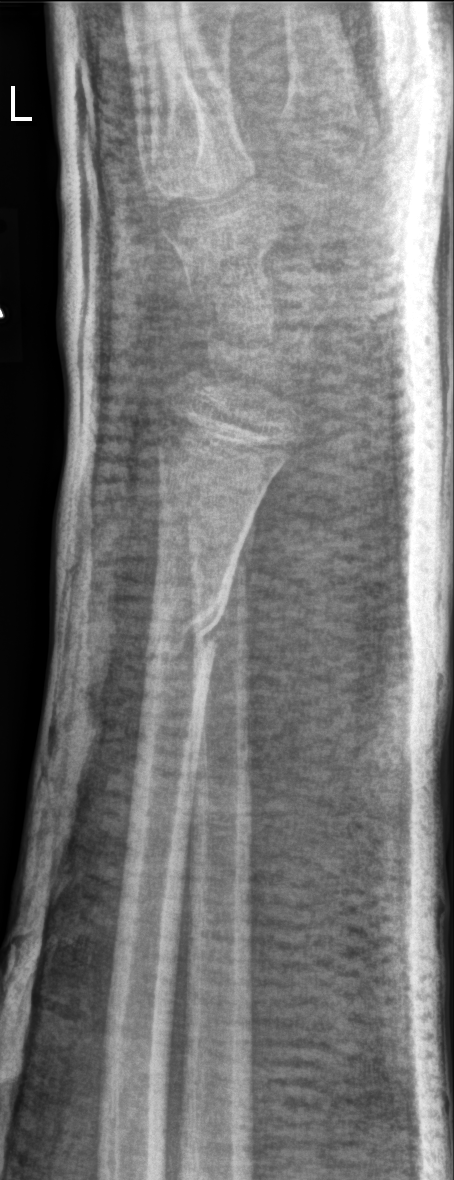

Lateral projection; left wrist radiograph; age 10.9 y, male —
{
  "fracture": "(140, 579, 229, 685)",
  "ao": "23r-M/3.1; 23u-M/2.1"
}